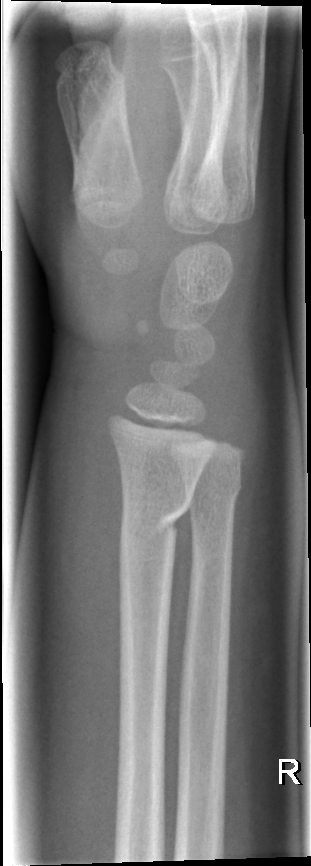
Rt wrist plain film; lateral view; age 4.6 y, female; 311x866
fracture: 2 @ (left=116, top=490, right=197, bottom=555); (left=184, top=473, right=245, bottom=511)
ao: 23-M/2.1